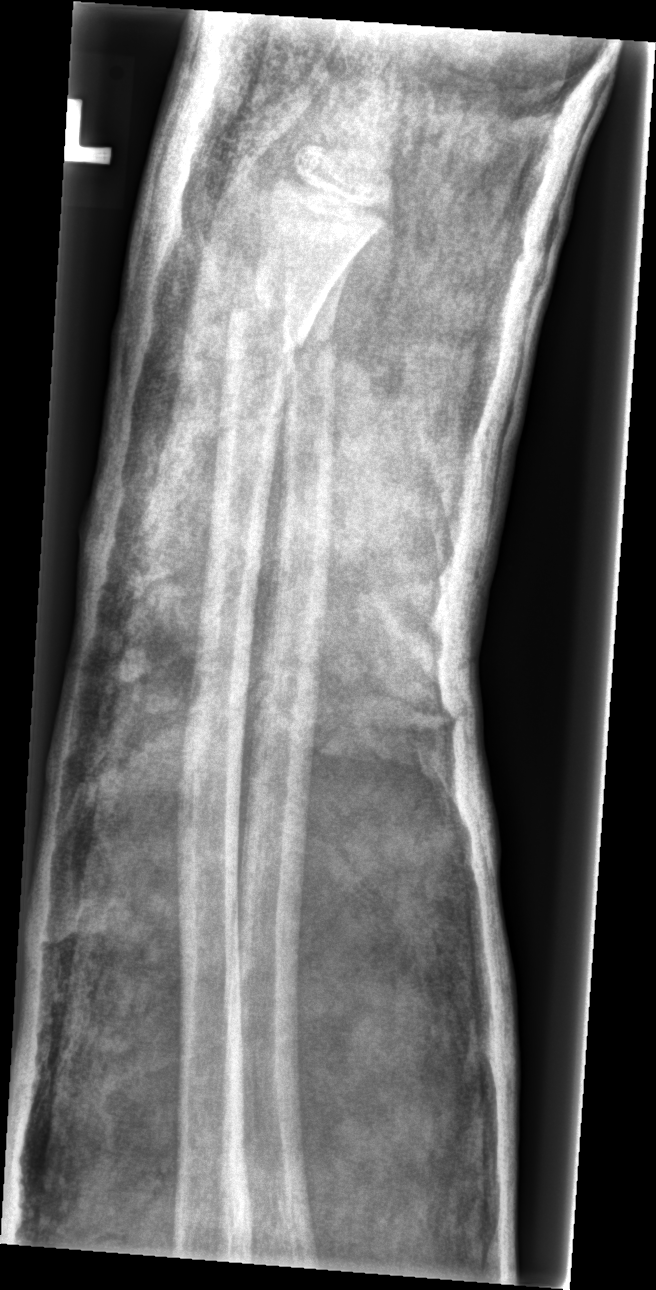
Lateral view | left wrist X-ray | cast in situ:
AO code 23-M/3.1.
Fx: [222, 283, 307, 365]; [278, 323, 345, 376].